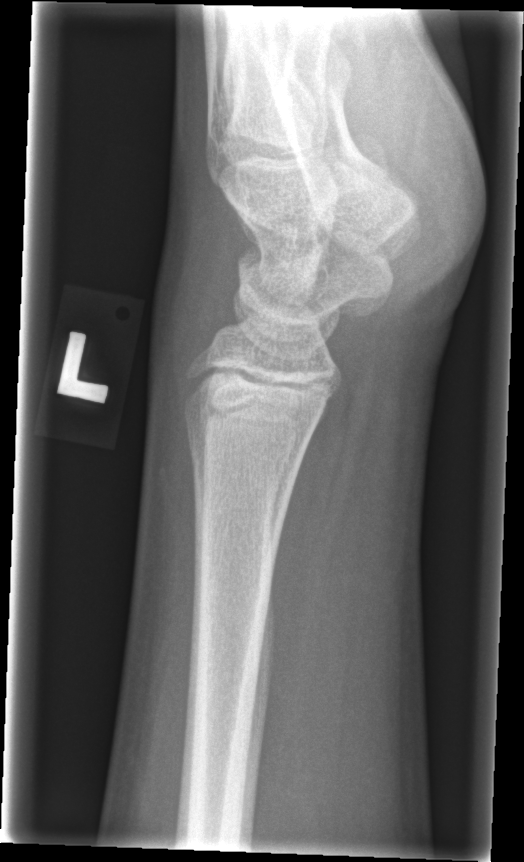 Left wrist pediatric wrist radiograph · lat view —
Fx: none.